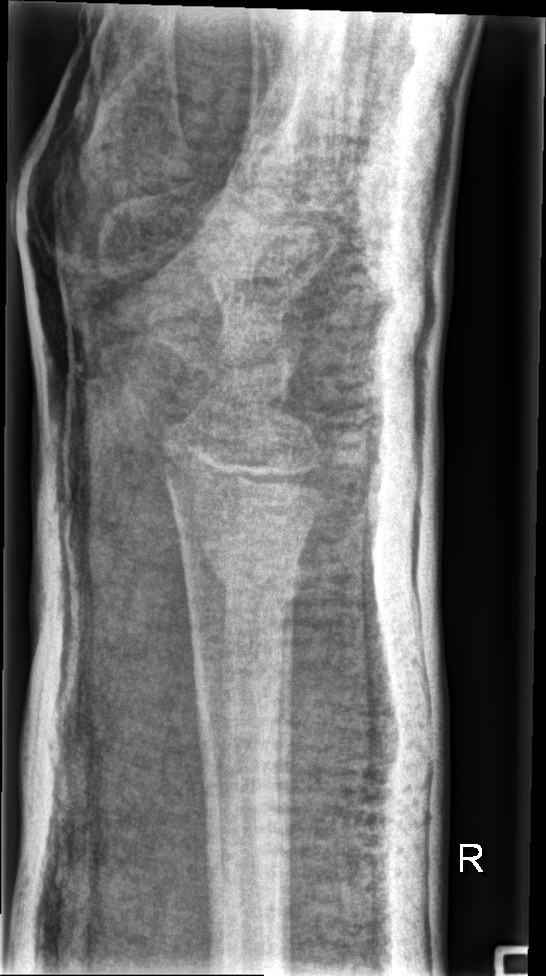

Right wrist X-ray | lateral view | 12.7-year-old male | follow-up study | in cast | 546 x 976 px:
{
  "fracture": "195 531 300 606",
  "ao": "23-M/2.1"
}